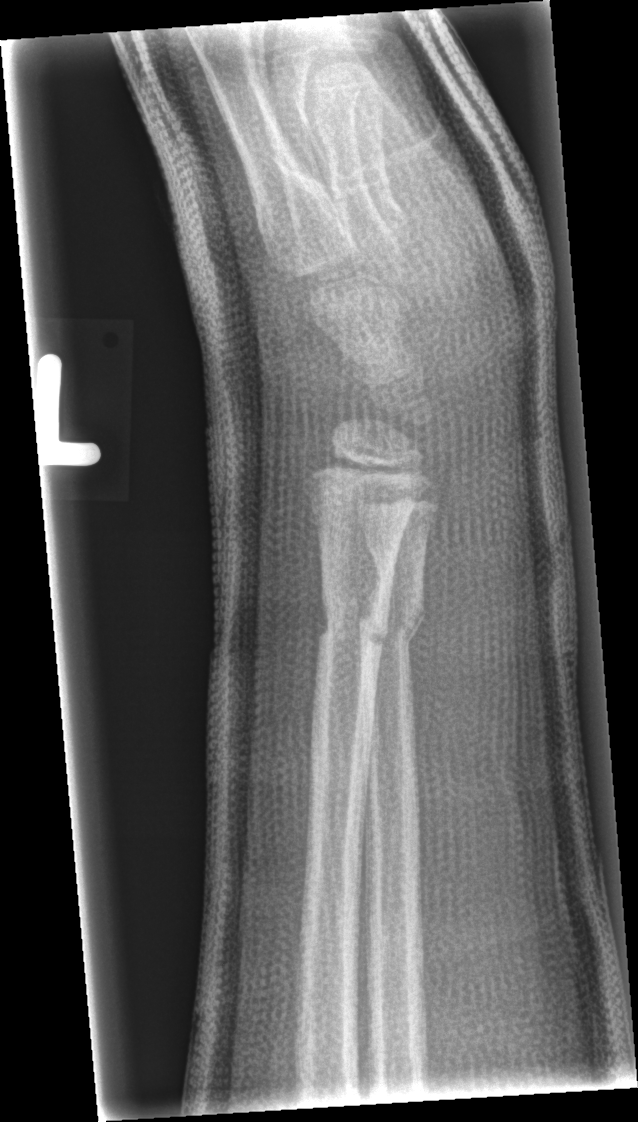 Lateral view · L wrist X-ray · 7.6-year-old boy · follow-up:
Pixel coordinates, top-left origin, xyxy. AO code 23-M/3.1. Bone fracture identified at (353, 583, 430, 664); (312, 595, 392, 664).